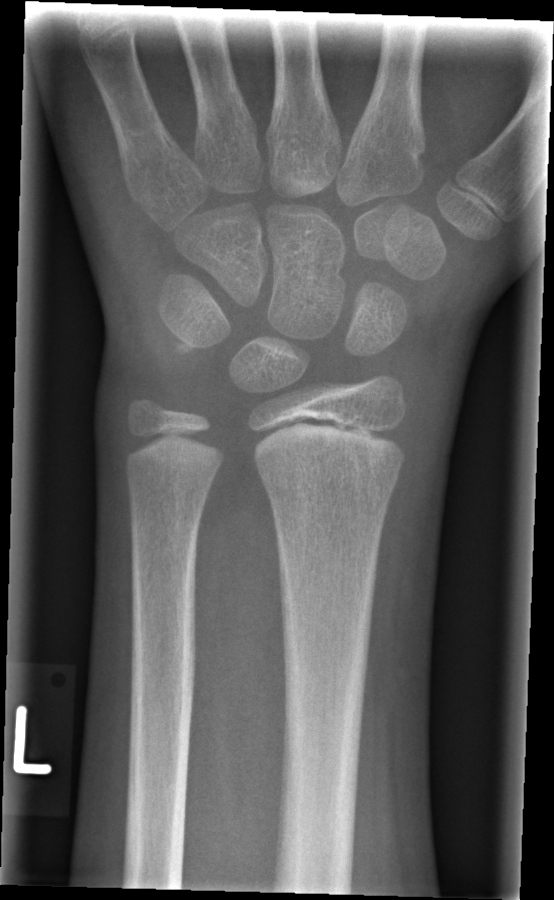

PA/AP view, Lt wrist radiograph, presentation radiograph.
- AO/OTA classification: 23r-M/2.1.
- Fracture present, but no bounding box because it is not clearly seen in this view.